Frontal · Rt pediatric wrist radiograph · 15-year-old female · presentation radiograph
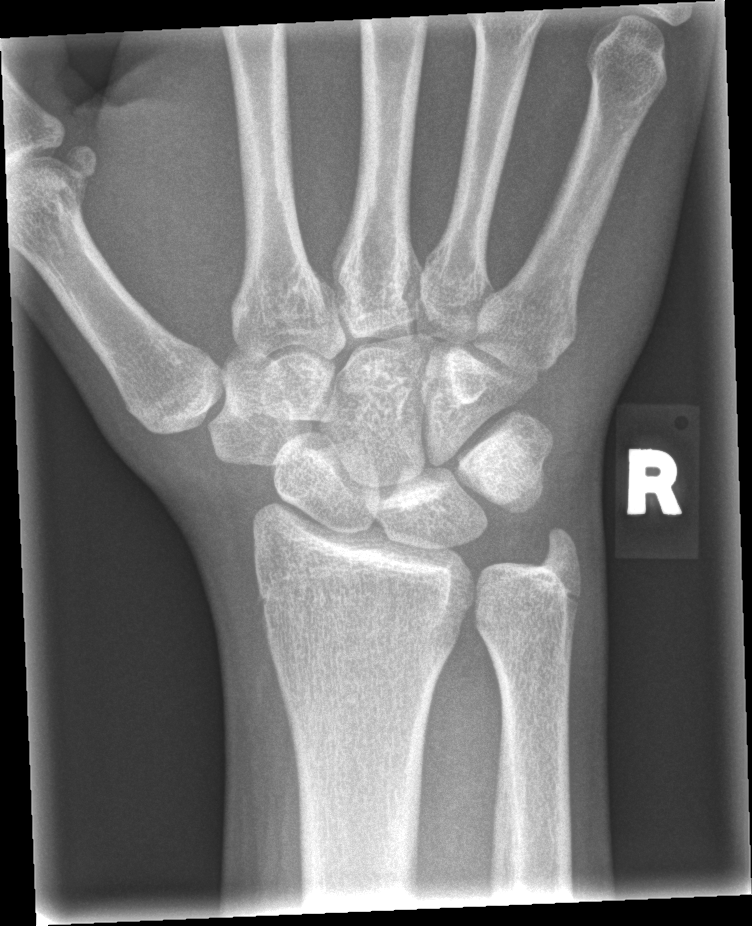
Bone fracture: none labeled